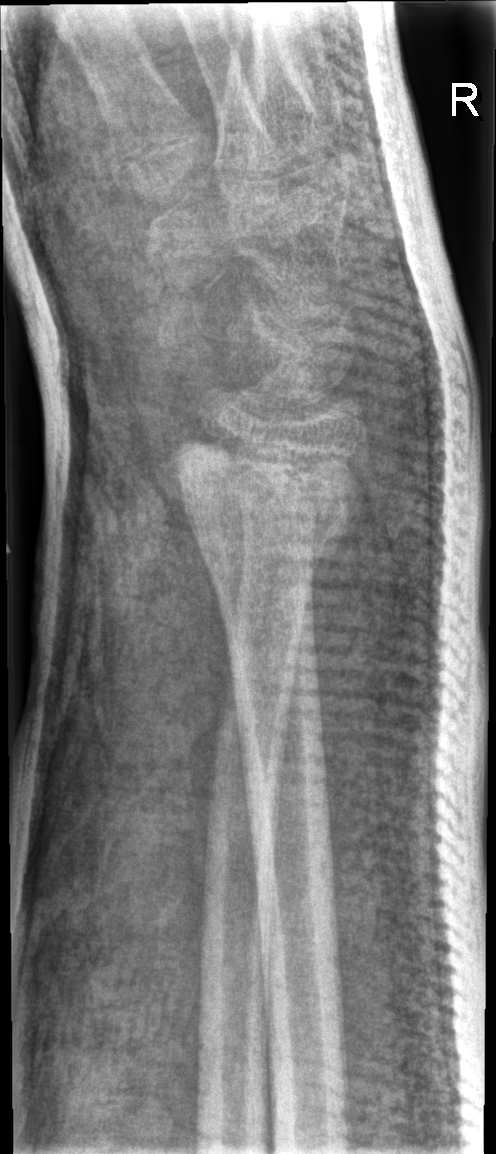
Lateral view | right wrist plain film | age 15 y, male | follow-up study | imaged through cast | Siemens.
Findings: (boxes as x1,y1,x2,y2 (top-left / bottom-right, pixel units)) Bone fracture identified at 160 423 373 561. AO code 23r-E/2.1; 23u-E/7.